PA | left plain radiograph of the wrist | image width 79.6 mm. 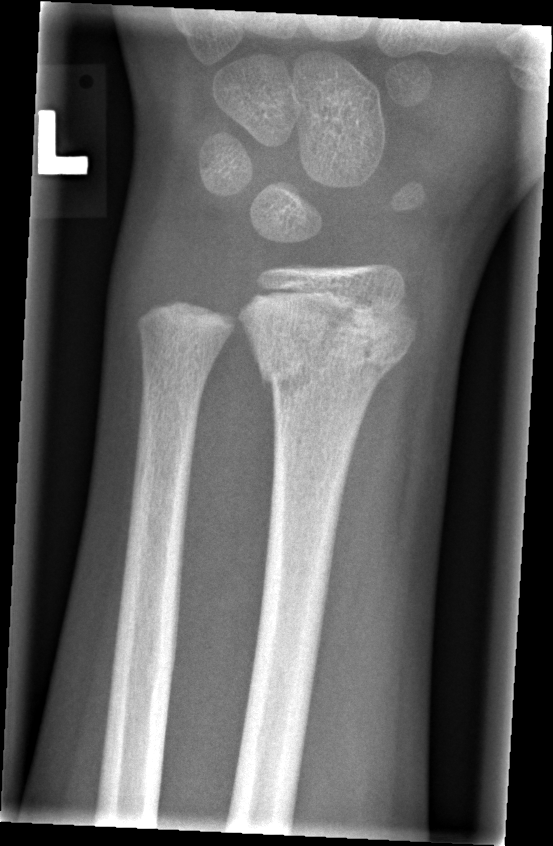
Fx identified at 250,301,419,412. Fracture classified AO/OTA 23r-E/2.1.